Posteroanterior · left wrist pediatric wrist radiograph · index exam · 455x802 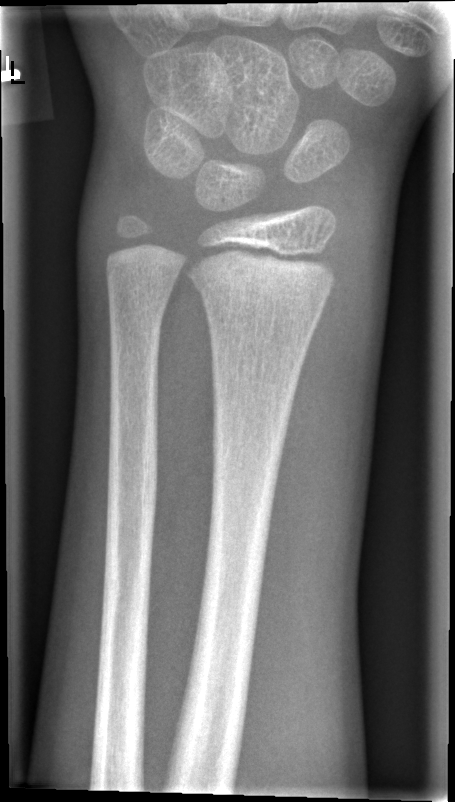

AO/OTA = 23r-E/2.1
Fracture = 183,247,340,298